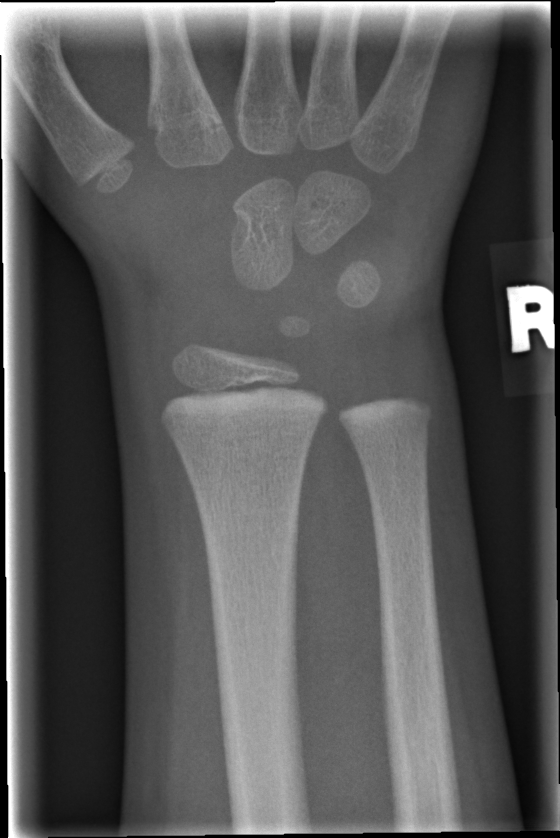
Right wrist pediatric wrist radiograph; posteroanterior; initial study; 80.6 mm image width.
FINDINGS: No Fx annotated.